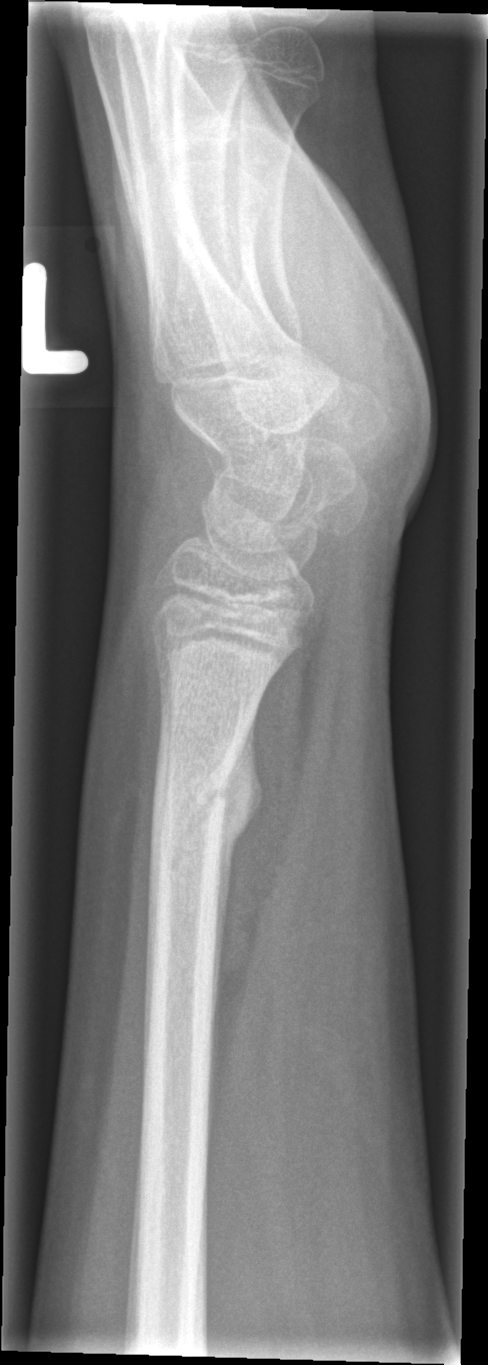

Left wrist plain film, lat view, detector: Siemens
Fx — (left=146, top=750, right=265, bottom=913). One periosteal reaction at (left=207, top=706, right=264, bottom=1171). Reduced bone mineral density.